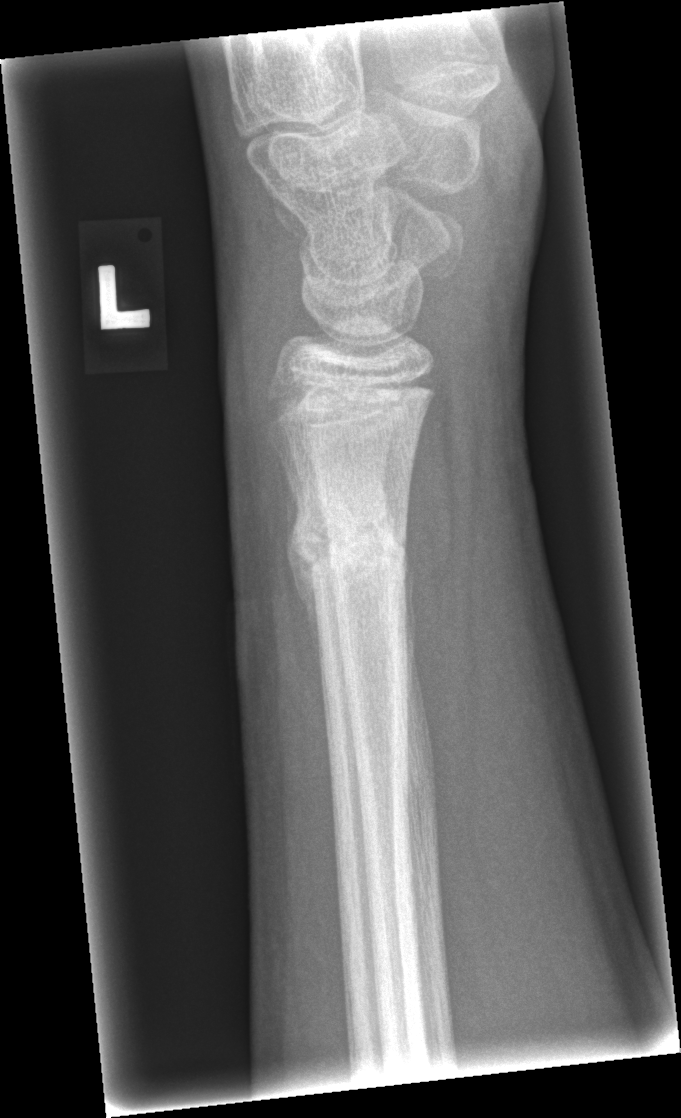 Lat | left wrist plain film | follow-up:
Findings: Fracture classified AO/OTA 23-M/3.1; 23u-E/7. Osteopenic. Two periosteal reaction at 285,471,322,684 | 401,541,418,695. Fracture — 282,493,411,597.